Right wrist X-ray | PA/AP view | initial study —

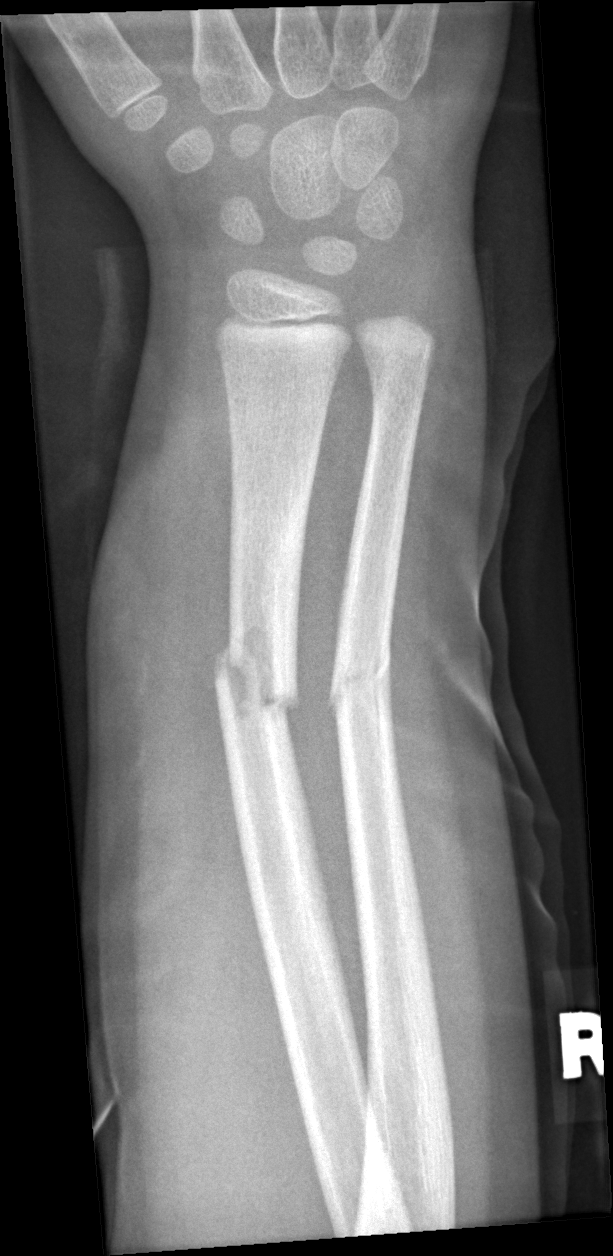

(coordinates are [x1, y1, x2, y2] in image pixels)
bone fracture = 2 @ 210 617 305 737; 325 642 396 728
soft tissue abnormality = 89 436 266 978
AO classification = 22-D/4.1